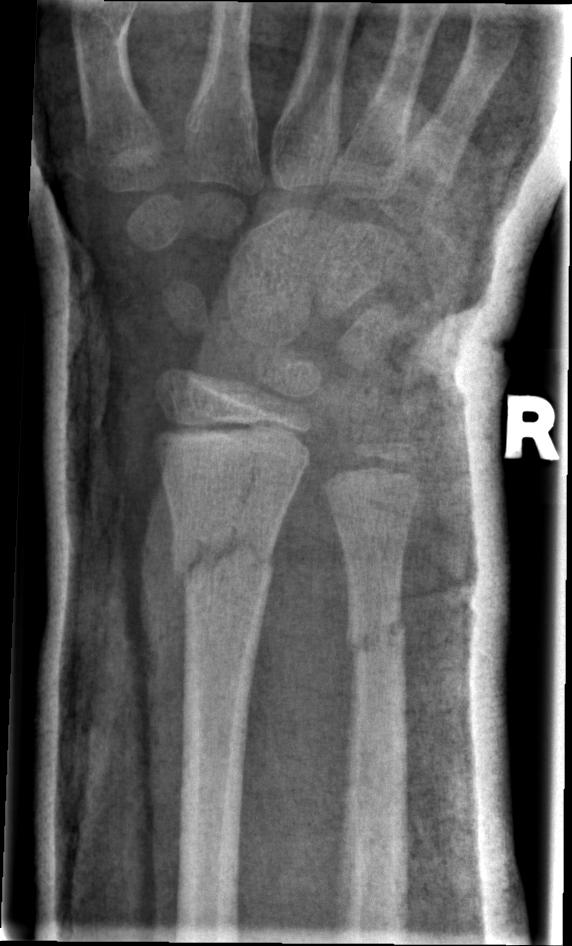

Right wrist pediatric wrist radiograph; posteroanterior; 9.4-year-old male:
Fx = bbox(166, 510, 281, 594); bbox(340, 602, 411, 671)